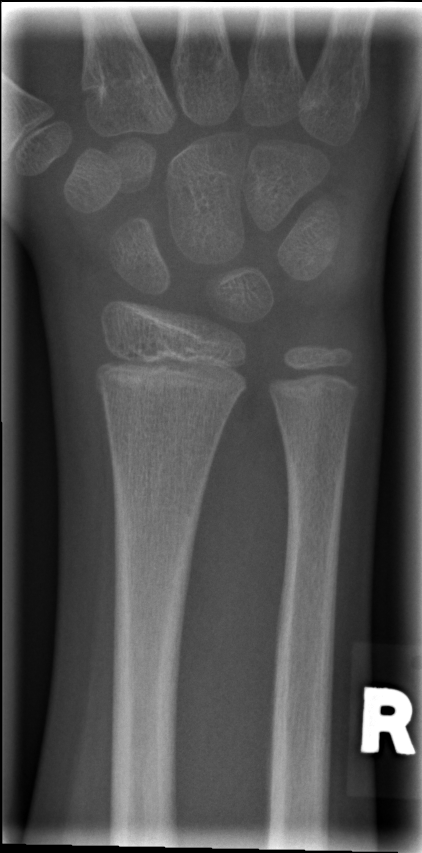 PA/AP · Rt wrist plain film · 7.9-year-old boy · index exam · image size 422x853
Fx: none.